AP; left wrist X-ray; female, 1.5 yo; detector: Siemens; 616x688:
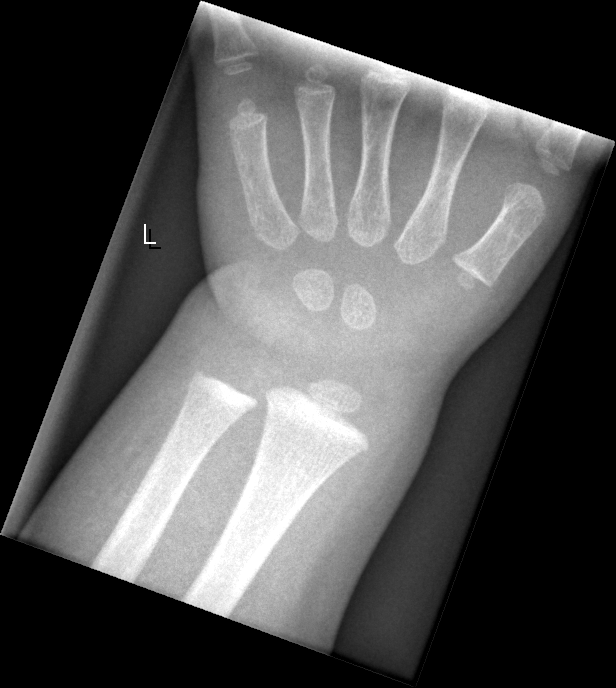

Q: Any fracture seen?
A: No fracture labeled